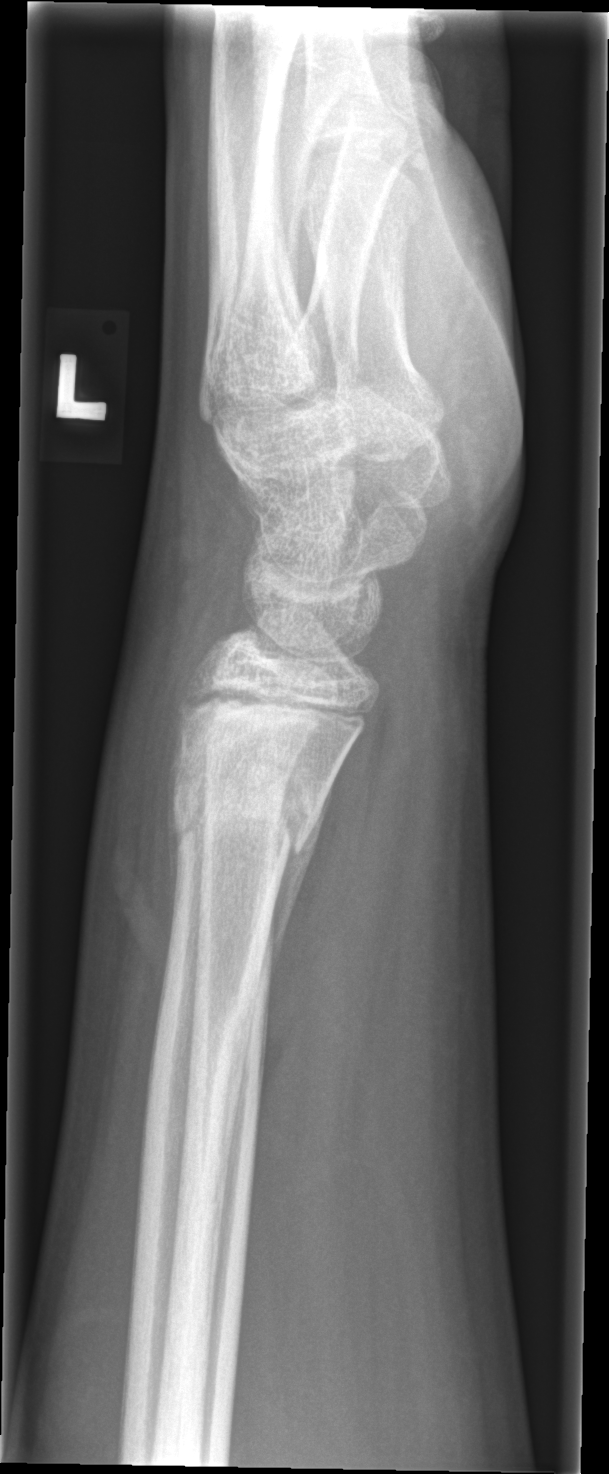

Lat · left wrist X-ray —
Findings: (pixel coordinates, top-left origin, xyxy) Periosteal thickening identified at (left=246, top=767, right=337, bottom=1052). Fx — (left=169, top=769, right=333, bottom=868). Osteopenic.